Posteroanterior projection; left wrist X-ray 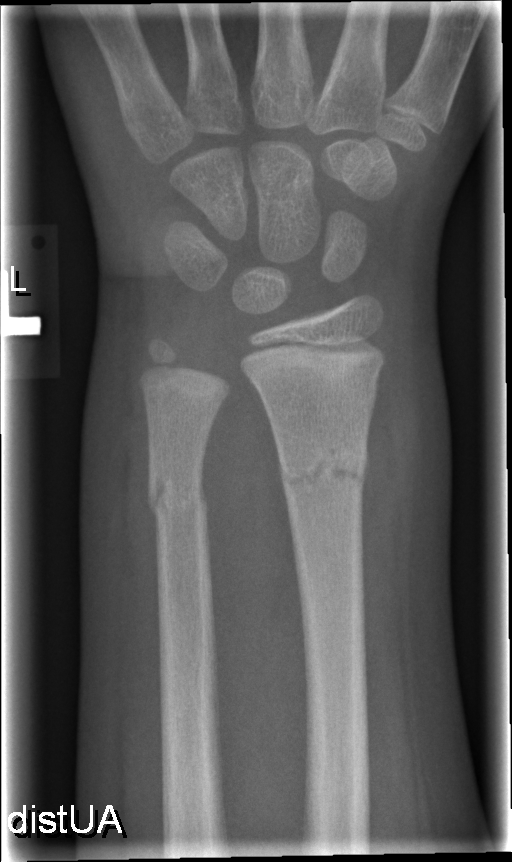
Findings: AO/OTA classification: 23-M/3.1. Two bone fractures at 277,438,368,501 | 146,465,209,530.